AP view | L plain radiograph of the wrist | age 6.5 y, girl 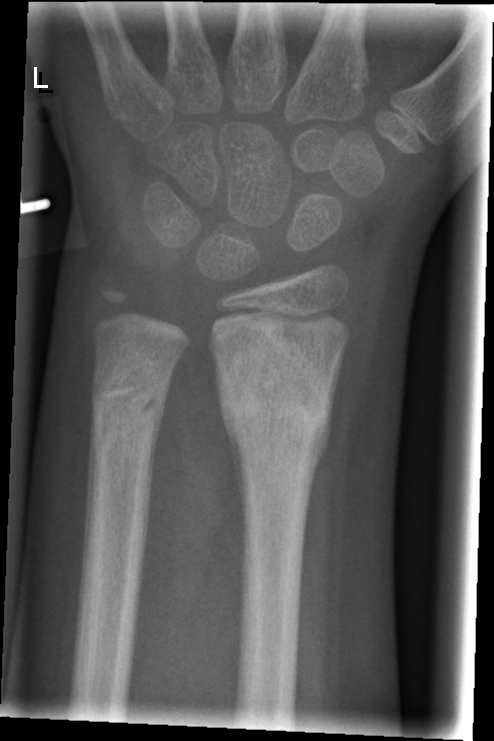

{"ao": "23-M/3.1", "fracture": "207,326,340,466\n  86,351,173,449"}